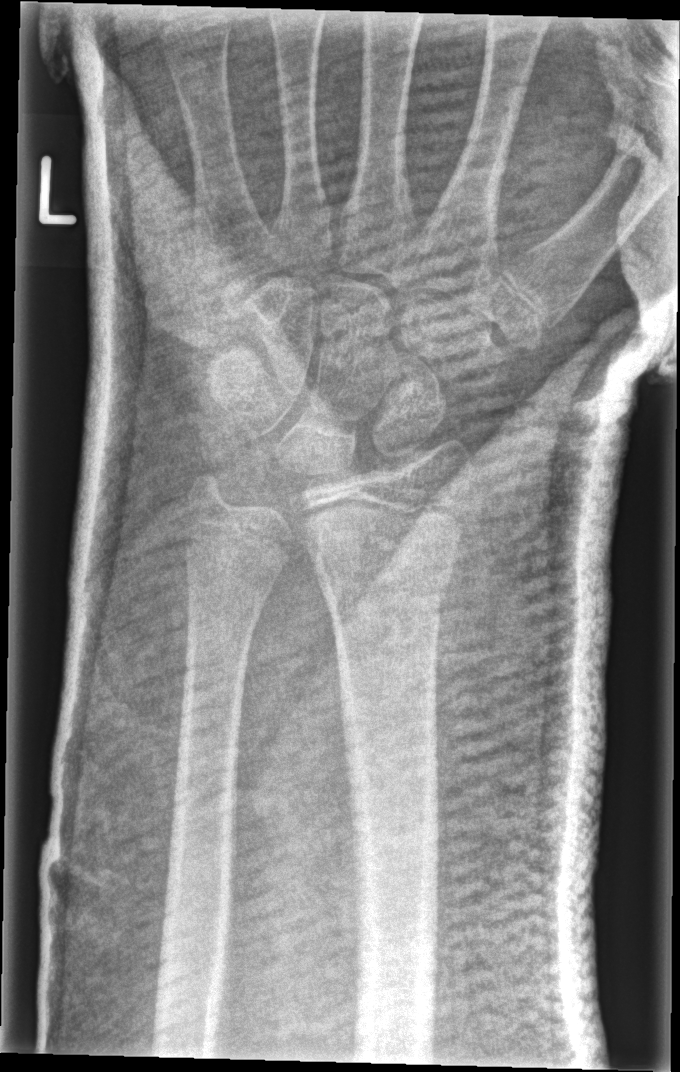 L wrist XR · frontal projection · pediatric patient (female, age 10.3) · detector: Siemens · 680 x 1072 px
  fracture: [x1=304, y1=524, x2=461, y2=616]